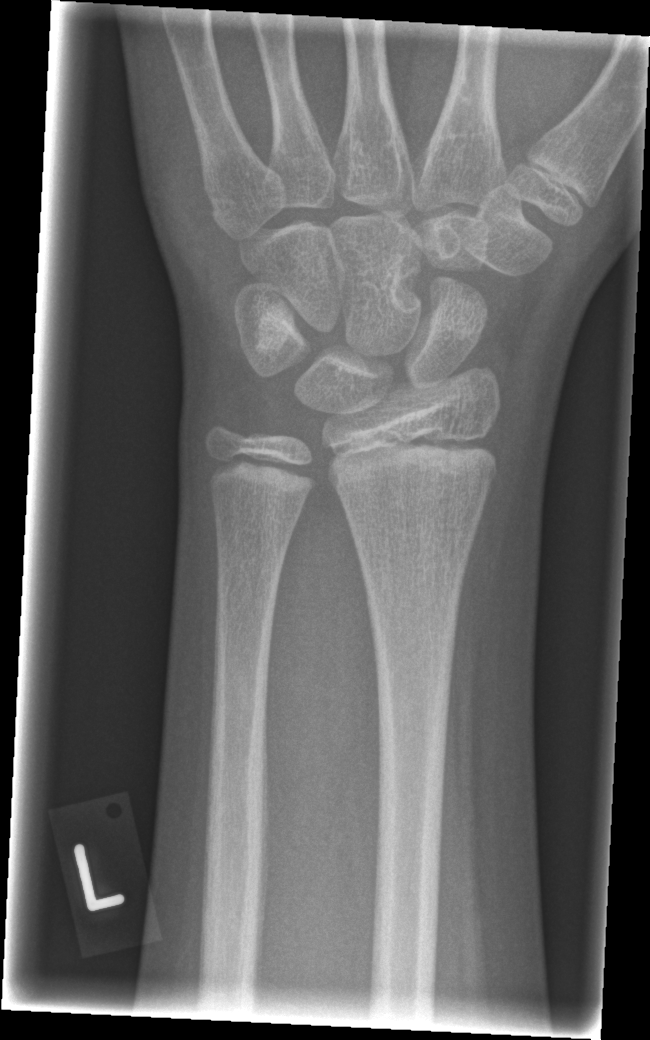
Left wrist XR, AP, boy, 12.4 yo, detector: Siemens:
Fracture present, but no bounding box because it is not clearly seen in this view. AO/OTA classification: 23r-M/2.1.